Lateral projection, right wrist XR, 12.1y M, 419 by 1188 pixels.
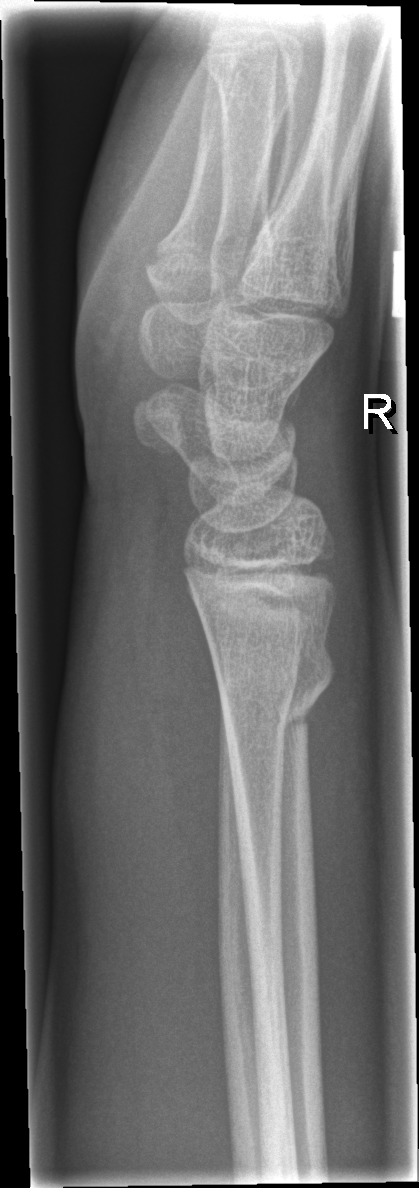 Fx: 1 @ 206 631 339 740
AO code: 23r-M/2.1; 23u-M/3.1
pronator quadratus fat-pad sign: 129 526 230 915